Rt wrist radiograph; posteroanterior projection; 13.8-year-old male; initial study; acquired on Siemens; image size 868x1395:

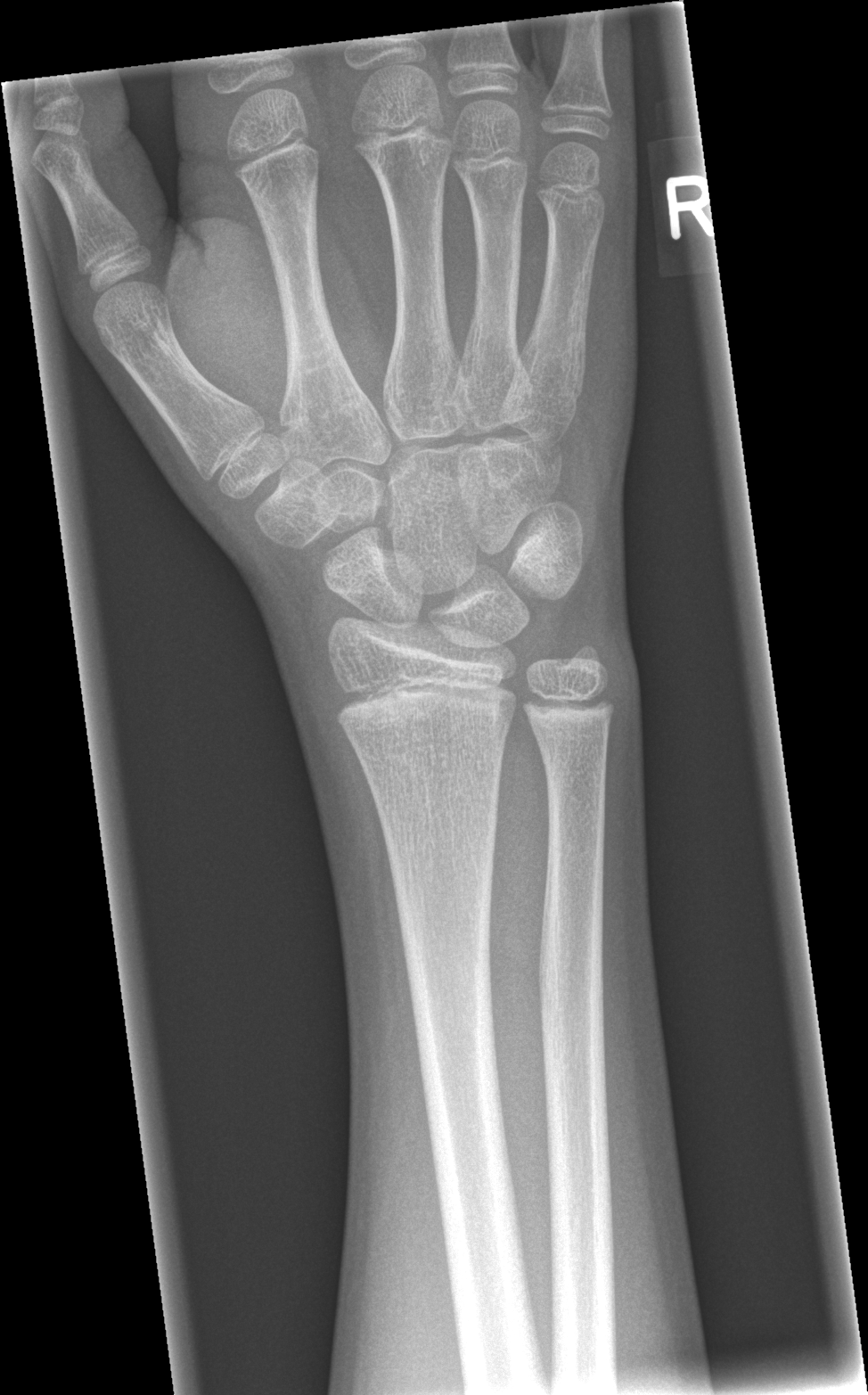
Fx: none.